Left wrist radiograph | frontal | boy, 16 yo | imaged through cast | Siemens —

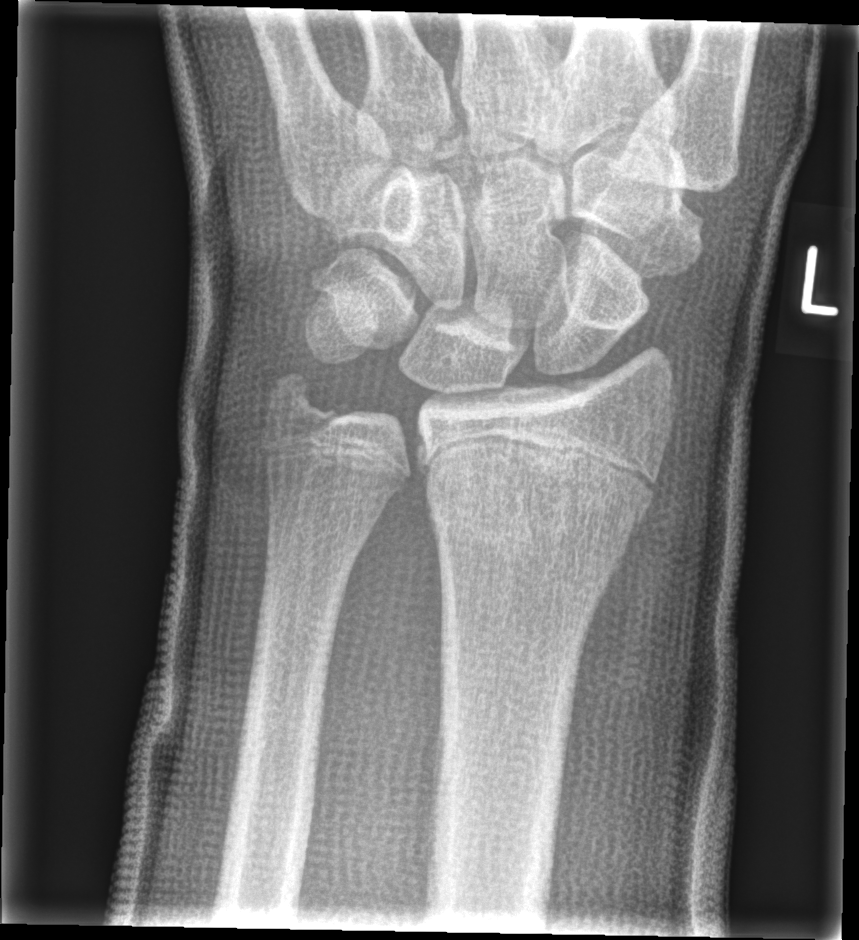 Q: Fracture present?
A: Two bone fractures at (421, 447, 656, 559) (256, 372, 354, 448)